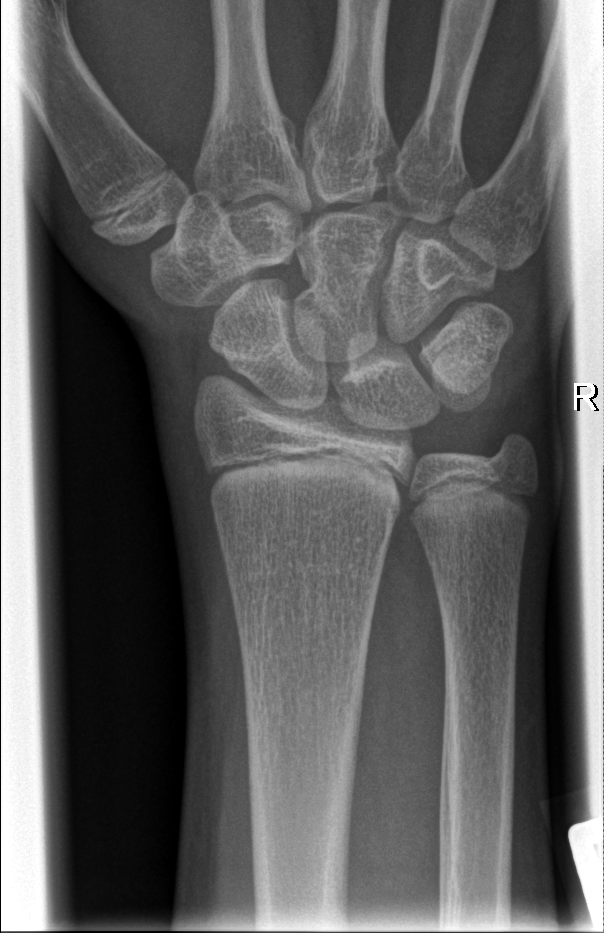

PA | Rt wrist plain film:
FINDINGS — No Fx annotated.